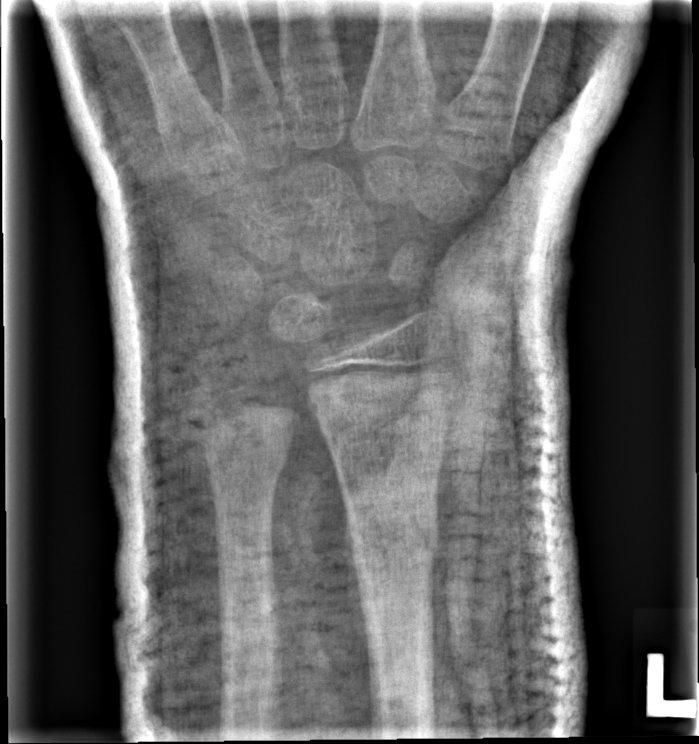

Lt wrist X-ray, AP:
# coordinates are [x1, y1, x2, y2] in image pixels
fracture: 2 @ [337, 484, 444, 574] [198, 432, 292, 492]
ao: 23r-M/3.1; 23u-M/2.1